Posteroanterior view · right wrist radiograph · pediatric patient (girl, age 15.1). 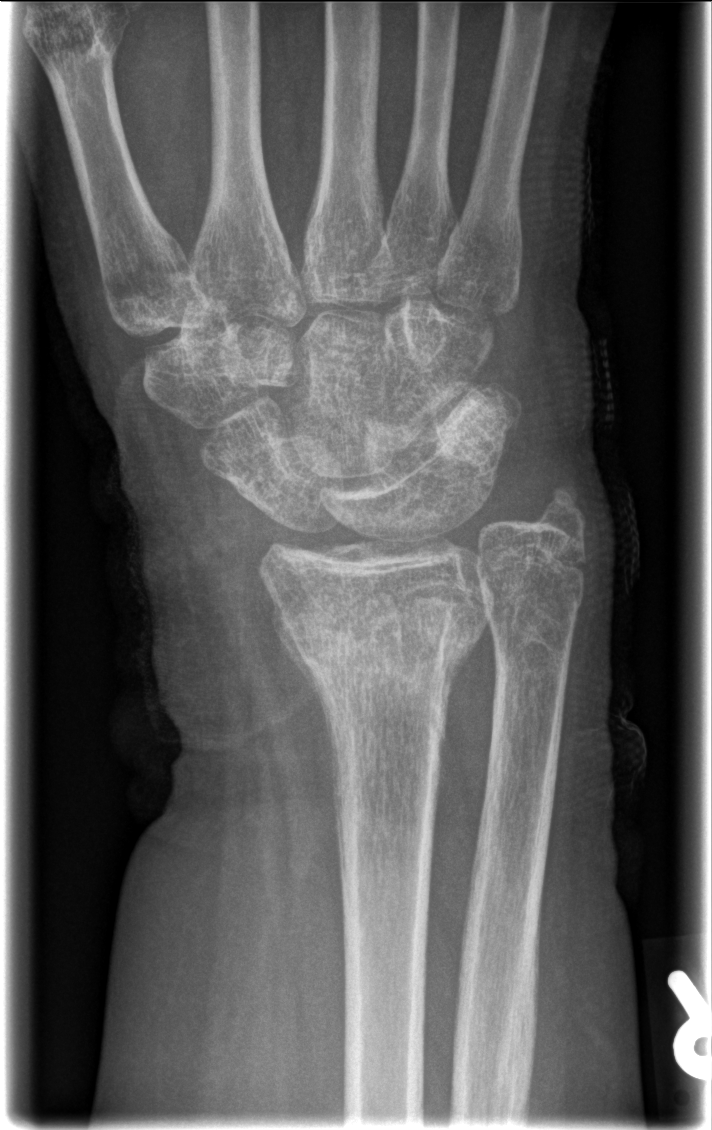 Findings: (boxes as x1,y1,x2,y2 (top-left / bottom-right, pixel units)) Periosteal reaction identified at 273 606 330 727. Fx — 274 608 483 702 | 523 474 592 544.